Lateral · Lt wrist plain film · 502 by 890 pixels — 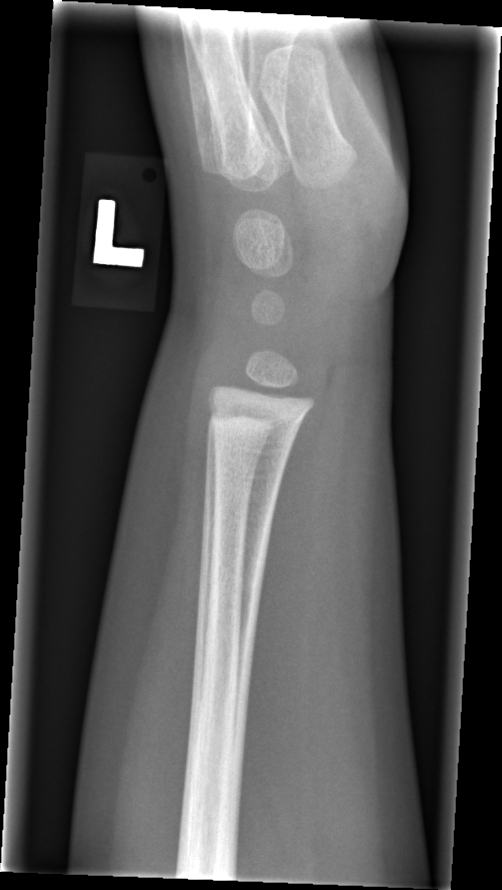 Fracture = none labeled